PA/AP projection · right pediatric wrist radiograph · female, 15.7 yo · presentation radiograph · acquired on Siemens · 539x1074. 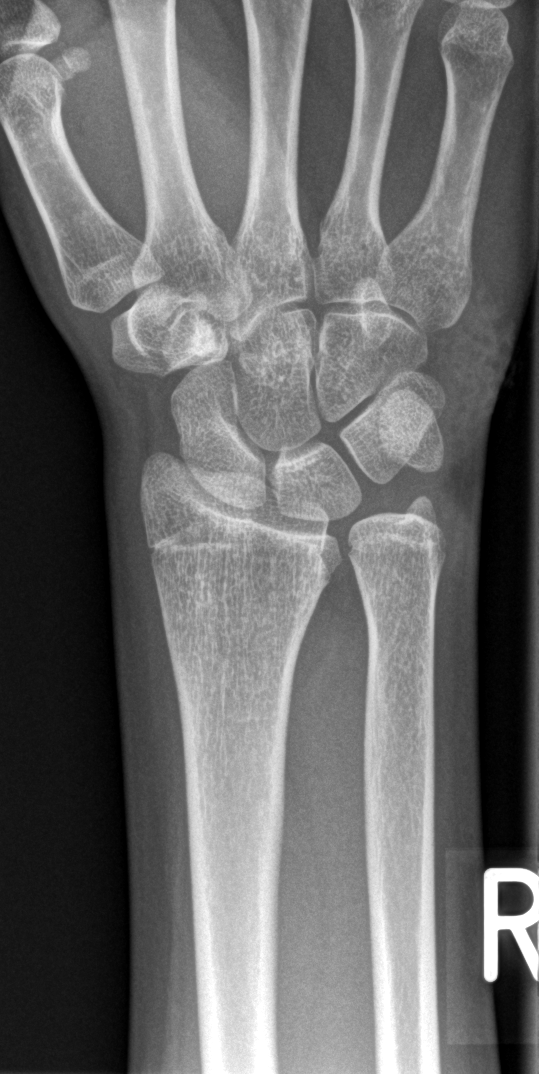 FINDINGS — Fracture: none labeled.